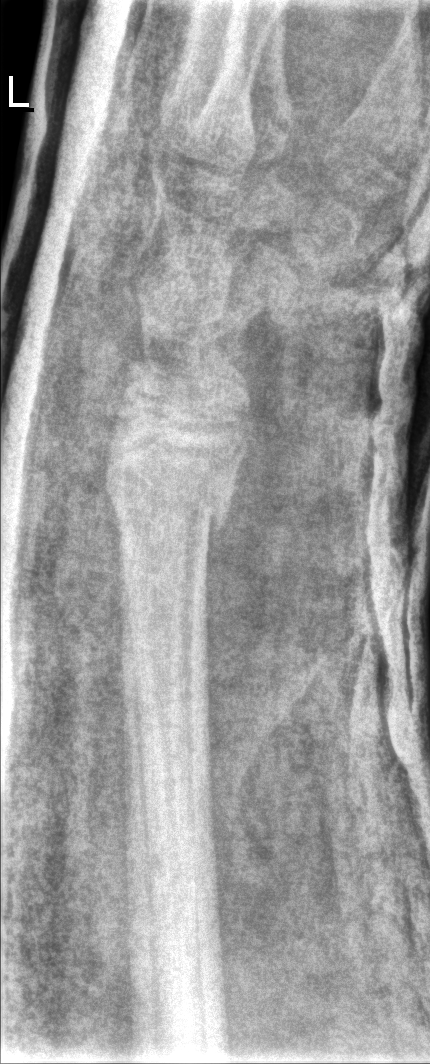
Lateral, Lt plain radiograph of the wrist, cast present, Siemens, image 61.9 mm wide, 430 x 1064 px
AO/OTA classification: 23-M/3.1. Fx — 98,454,236,544.